L plain radiograph of the wrist | frontal view

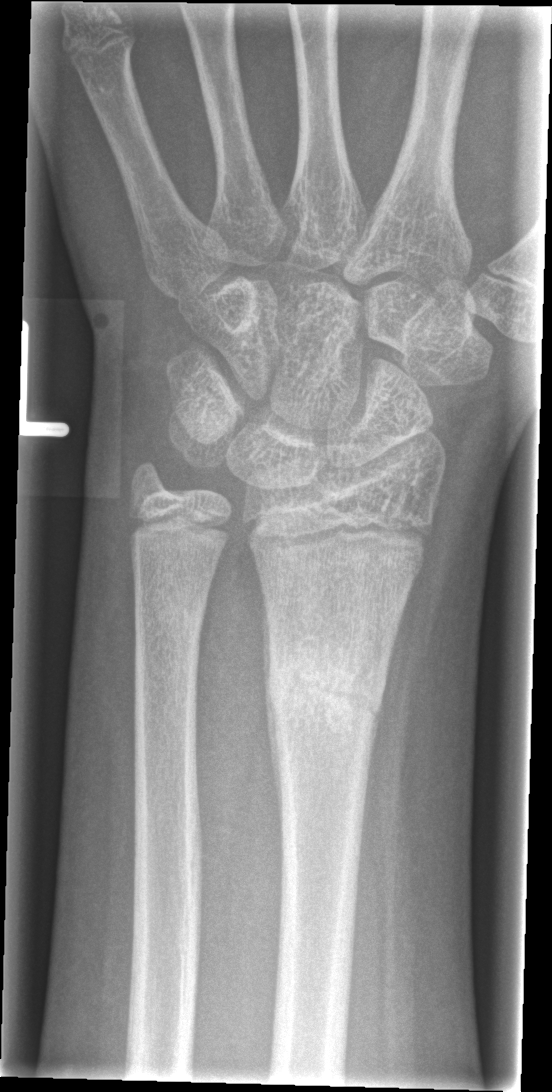

Bounding boxes in image-pixel xyxy. Periosteal thickening — [x1=261, y1=584, x2=285, y2=875]. Fracture classified AO/OTA 23r-M/3.1; 23u-M/2.1. Bone fracture identified at [x1=263, y1=637, x2=390, y2=743]; [x1=133, y1=586, x2=211, y2=647]. Osteopenia.